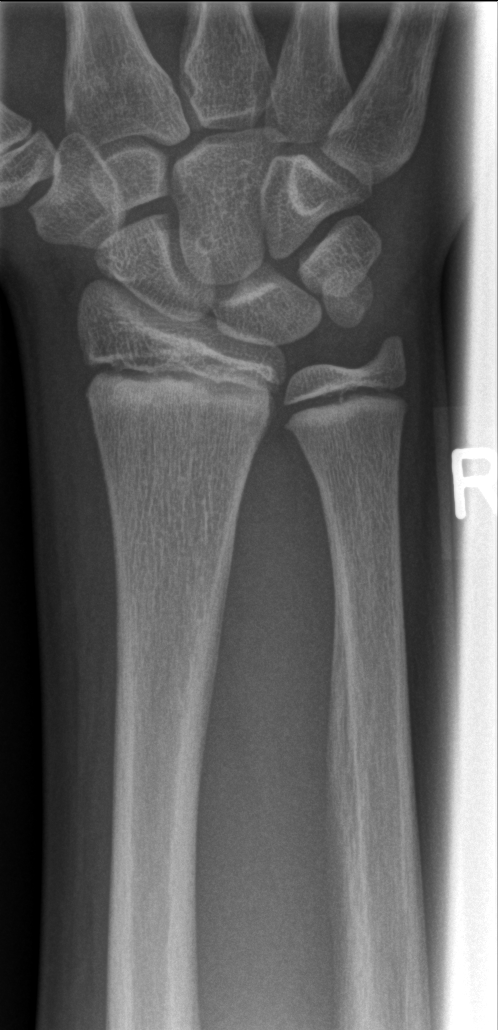

Right wrist plain radiograph of the wrist; posteroanterior; initial study; detector: Siemens.
* No Fx annotated.